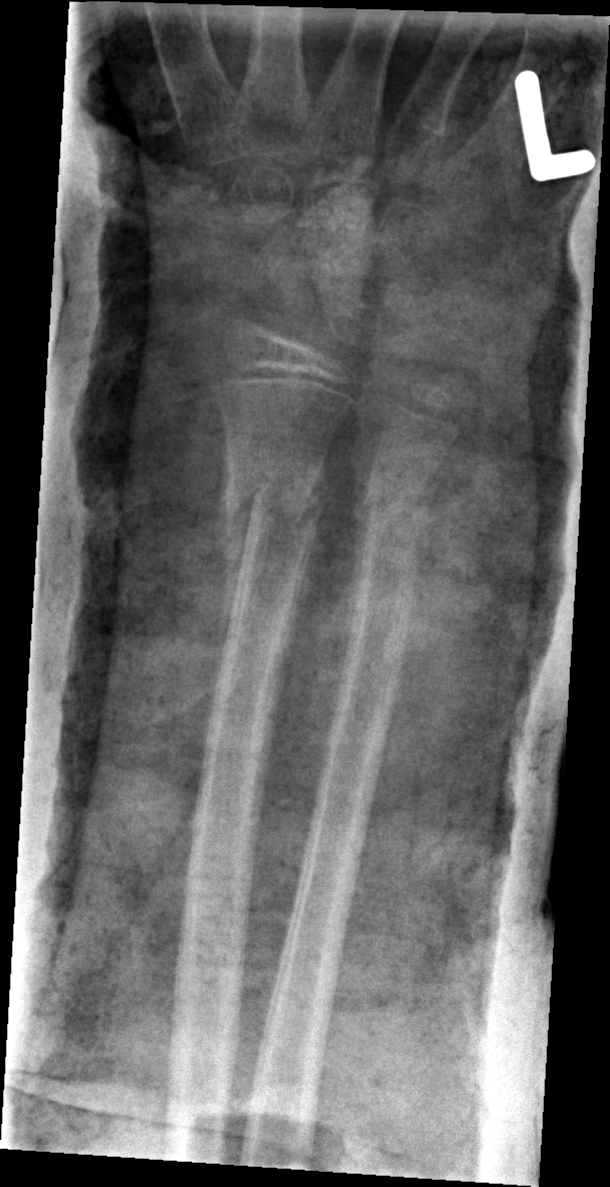 Left wrist radiograph, frontal projection, 7-year-old male, cast in situ, acquired on Siemens:
{
  "fracture": "2 @ <217,462>-<327,562>, <359,480>-<430,541>",
  "periostealreaction": "<209,443>-<254,723> <340,472>-<373,691> <411,451>-<447,522> <302,457>-<325,538>",
  "ao": "23-M/3.1"
}